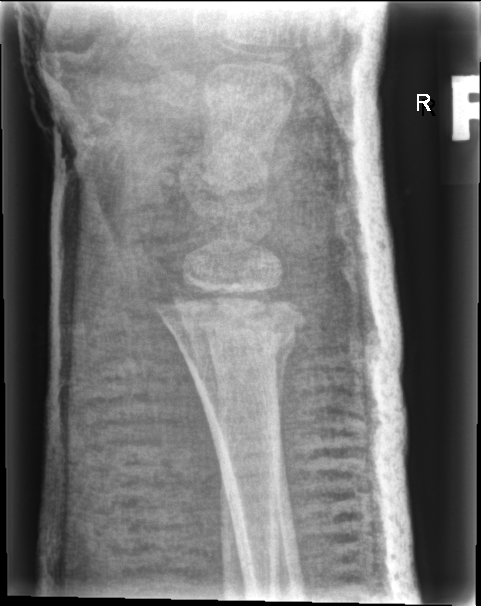 Lateral view · right wrist XR · 9.3y M · cast in situ · image width 69.3 mm —
• Periosteal reaction — [271, 325, 302, 446].
• Fracture — [149, 279, 309, 376].